Frontal | Lt pediatric wrist radiograph | pediatric patient (female, age 9.8) | follow-up study | 501x1106. 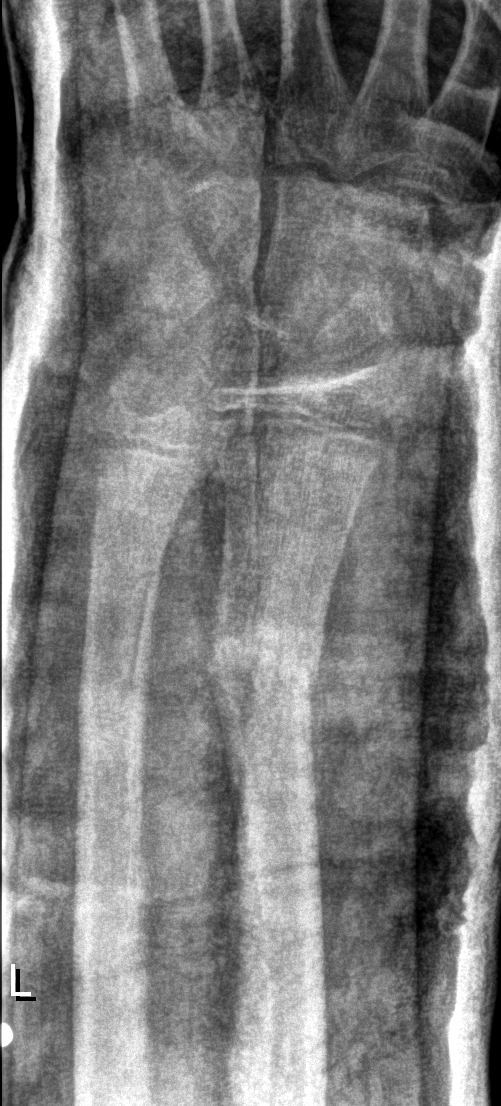 (coordinates are [x1, y1, x2, y2] in image pixels)
Q: Any fracture seen?
A: Fx: (201, 610, 331, 718), (84, 500, 175, 573), (75, 673, 153, 751)
Q: What is the AO/OTA classification?
A: AO/OTA classification: 22r-D/4.1; 22u-D/2.1; 23u-M/2.1